Left wrist X-ray, PA/AP projection, pediatric patient (male, age 10.3), cast present
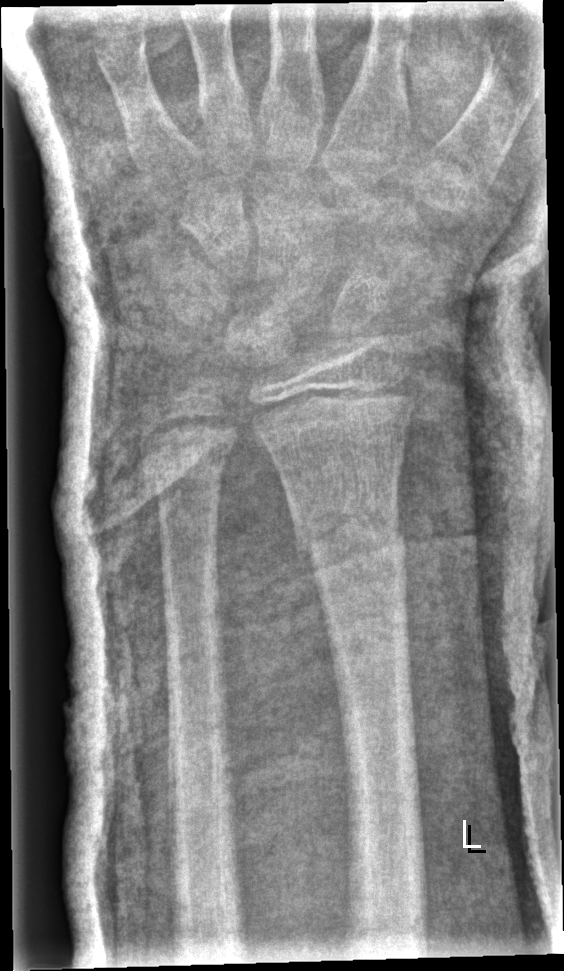

Fx: bbox(287, 496, 411, 573) bbox(138, 441, 229, 505)